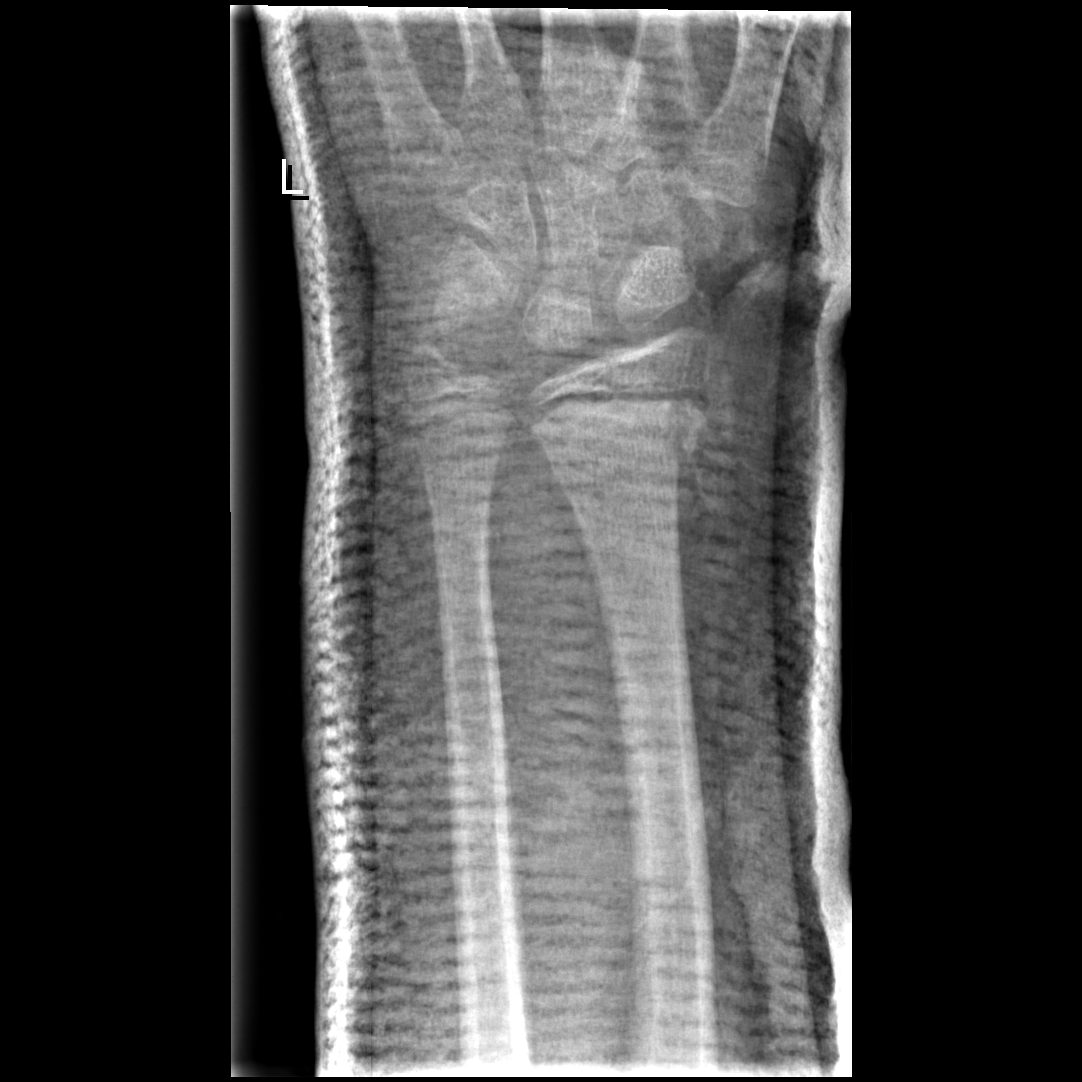 Left wrist radiograph; PA/AP projection; 9.8y F; follow-up study; detector: Agfa; 1082 x 1082 px —
Pixel coordinates, top-left origin, xyxy. Fracture identified at 532 363 715 470
  399 335 476 404. Fracture classified AO/OTA 23r-E/2.1; 23u-E/7.